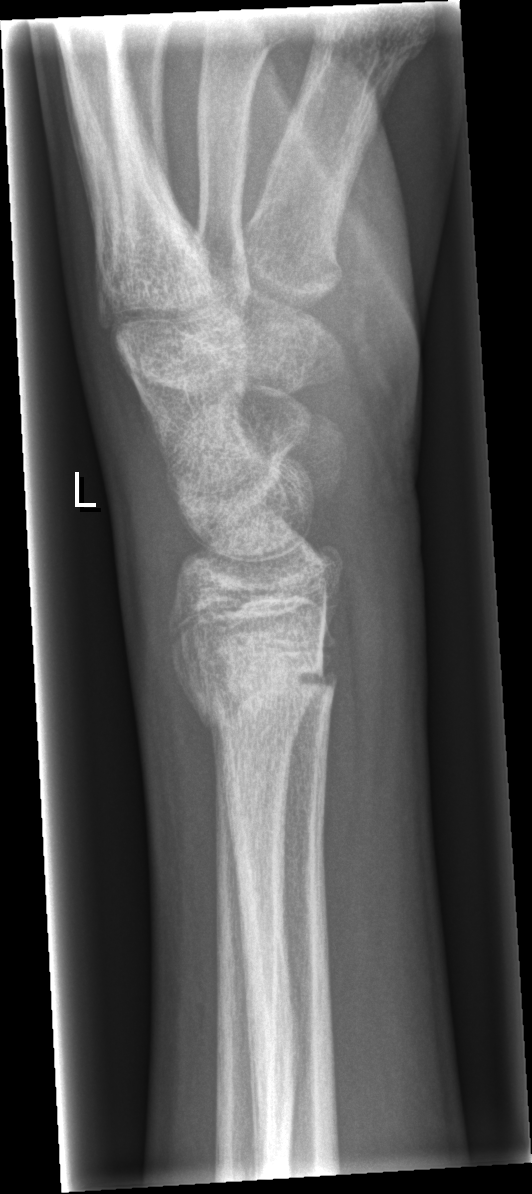
Lat; left wrist XR; pediatric patient (male, age 17); subsequent exam —
FINDINGS — (coordinates are [x1, y1, x2, y2] in image pixels) Fracture: bbox(190, 649, 339, 738). Decreased bone density (osteopenia).